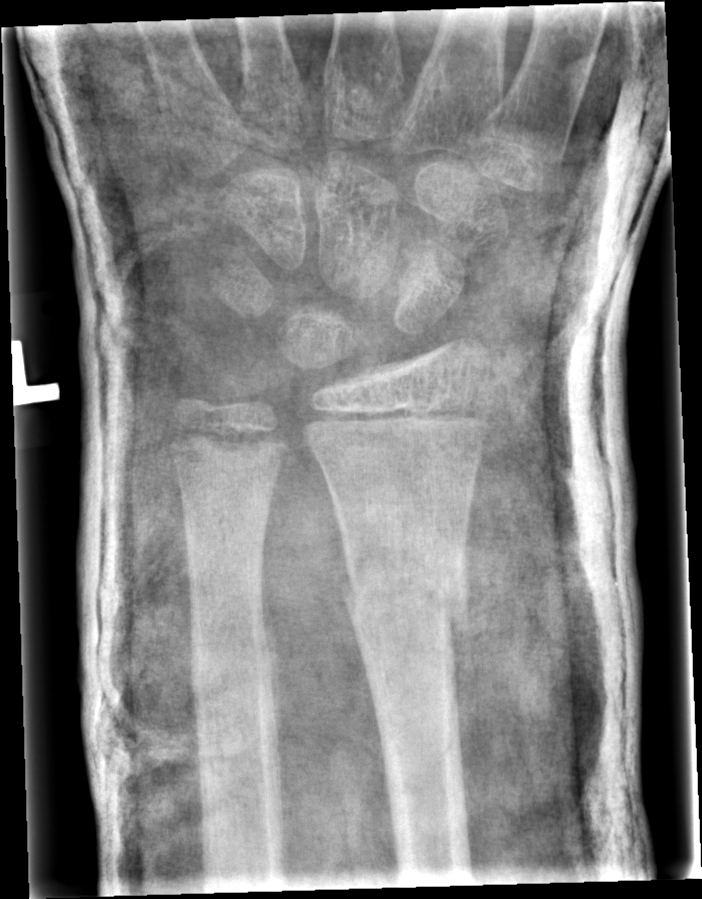

Lt wrist XR · posteroanterior projection · 8.1-year-old male · cast in situ · detector: Siemens · 101.1 mm image width —
FINDINGS: Fx identified at [x1=337, y1=551, x2=476, y2=643].